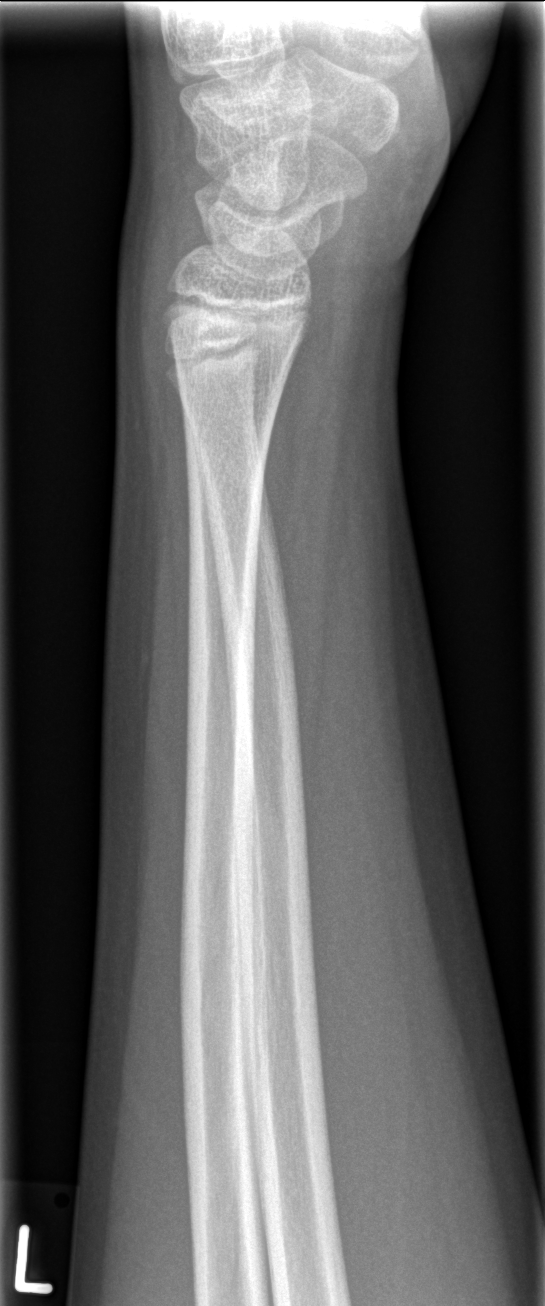 L wrist plain film; lateral view; detector: Siemens; 545 x 1306 px
* No fracture bounding box.